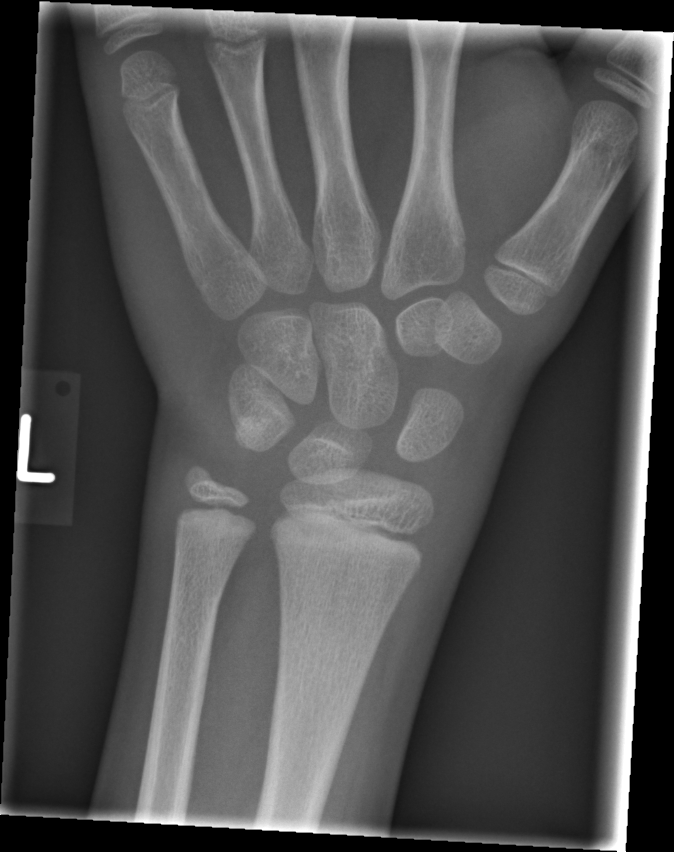 Frontal view; L pediatric wrist radiograph; girl, 7.8 yo; 674 x 852 px
Fx = none labeled